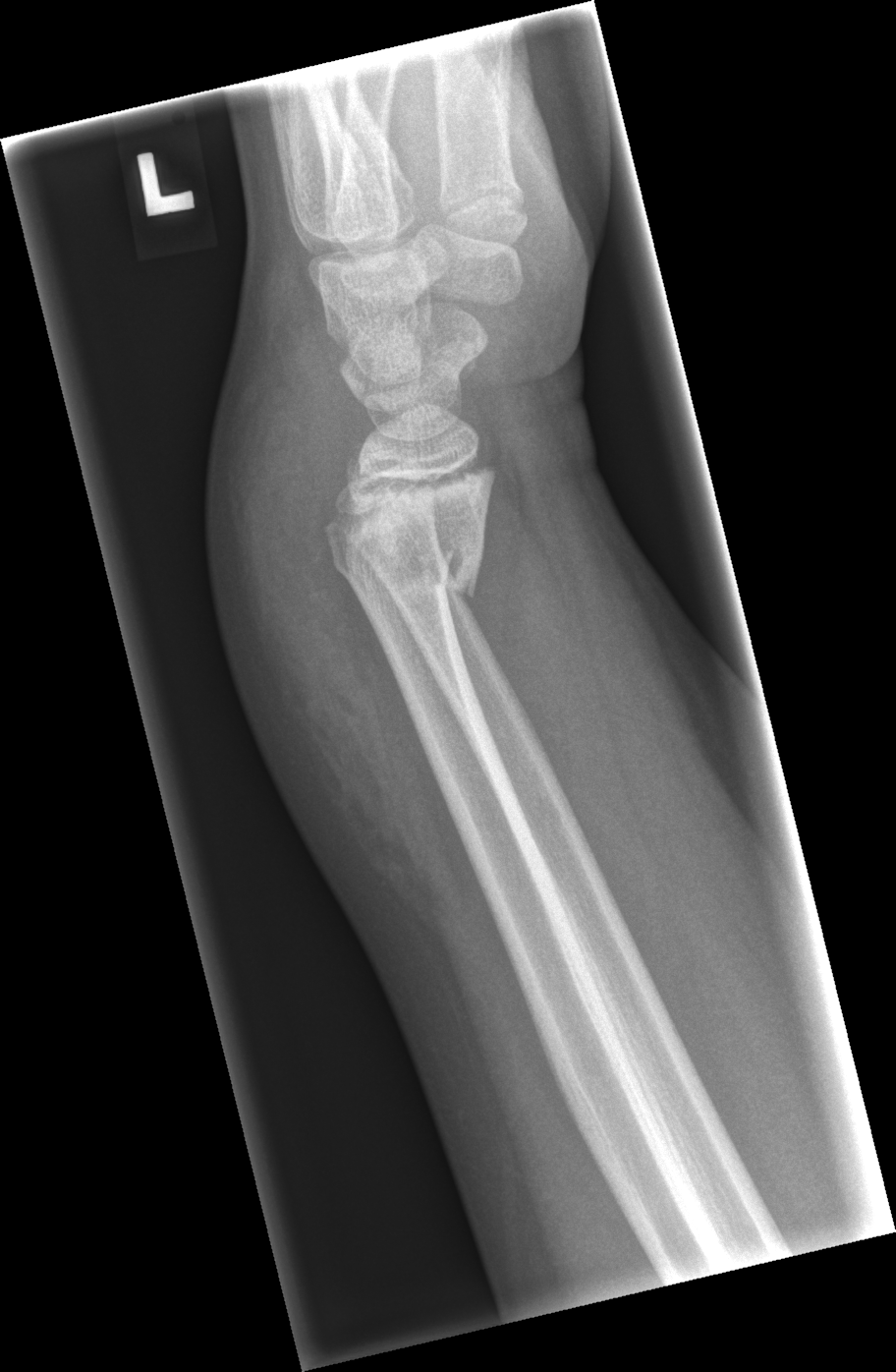
L pediatric wrist radiograph; lat projection; index exam; detector: Siemens.
One Fx at [x1=322, y1=502, x2=486, y2=603]. One soft tissue abnormality at [x1=232, y1=333, x2=414, y2=885]. Positive pronator fat-pad sign identified at [x1=469, y1=439, x2=587, y2=836].